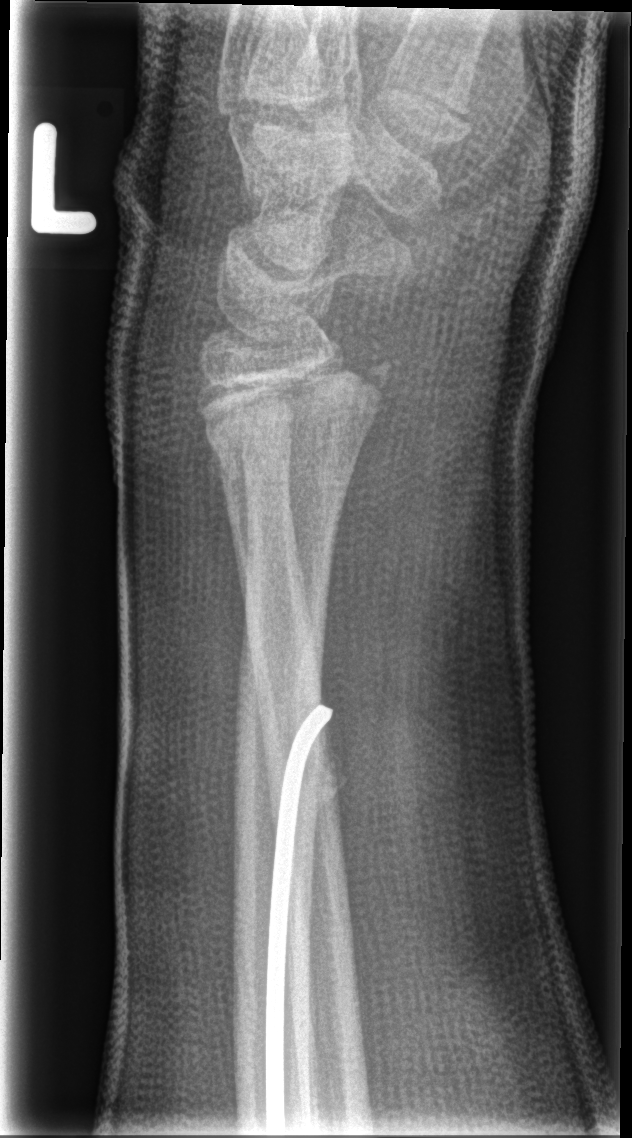 Lat view, left wrist XR, male, 12.8 yo —
FINDINGS: (boxes as x1,y1,x2,y2 (top-left / bottom-right, pixel units)) AO/OTA classification: 23r-E/2.1; 23u-M/2.1. Metallic hardware — 262 699 338 1136. Bone fracture identified at 196 335 399 478.